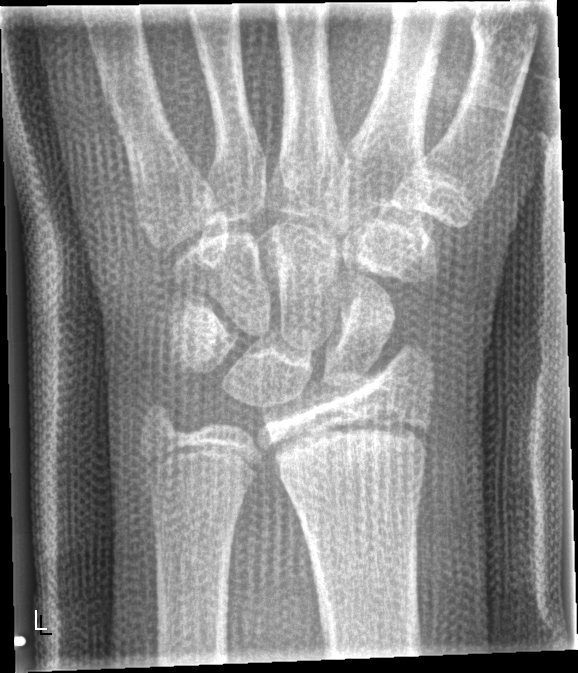

Left wrist plain film · posteroanterior · 578 by 673 pixels:
Fx: present but not clearly seen in this view
AO/OTA: 23r-E/2.1